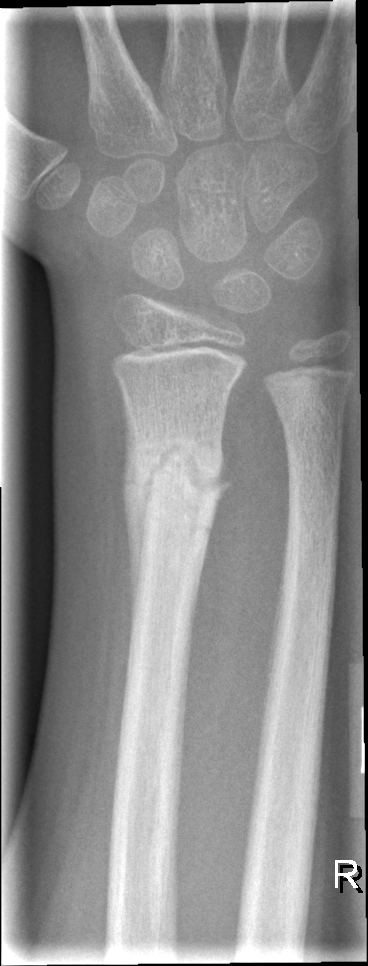

R pediatric wrist radiograph | frontal | 53.0 mm image width —
  ao: 23r-M/3.1; 23u-M/2.1
  osteopenia: present
  fracture: <123,427>-<236,511>; <271,378>-<352,440>
  periostealreaction: <122,416>-<155,641>